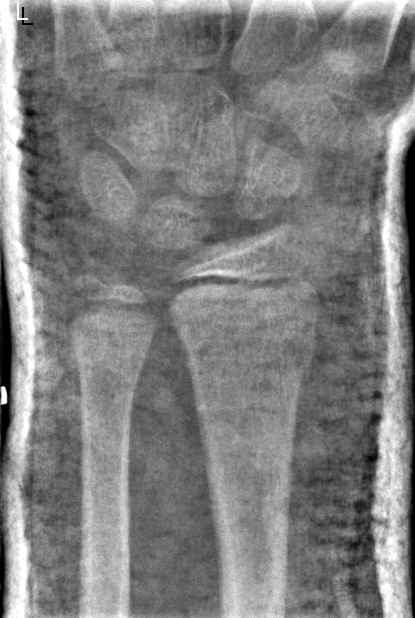 AP · L plain radiograph of the wrist · in cast · 59.8 mm image width:
{
  "_coords": "boxes as x1,y1,x2,y2 (top-left / bottom-right, pixel units)",
  "fracture": "(left=182, top=323, right=317, bottom=385)"
}